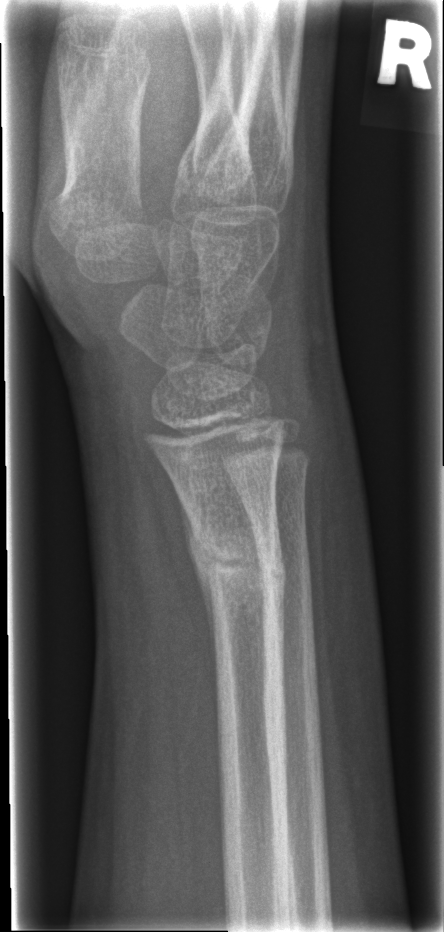

Lat projection, Rt wrist plain film, follow-up, 444 by 932 pixels:
FINDINGS: (bounding boxes in image-pixel xyxy) AO/OTA classification: 23r-M/3.1. Bone fracture: [181, 506, 289, 627]. Decreased bone density (osteopenia). Periosteal new bone identified at [177, 493, 219, 697].